Lateral view; right pediatric wrist radiograph; presentation radiograph:

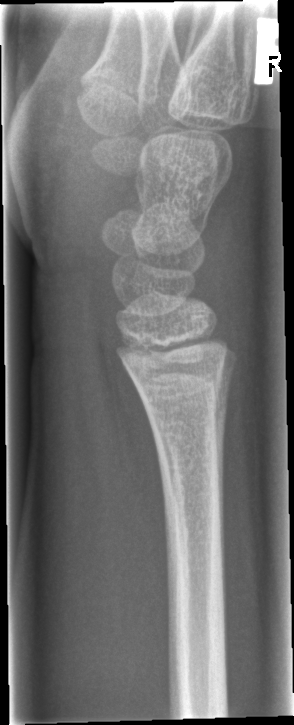
- Fx: none.